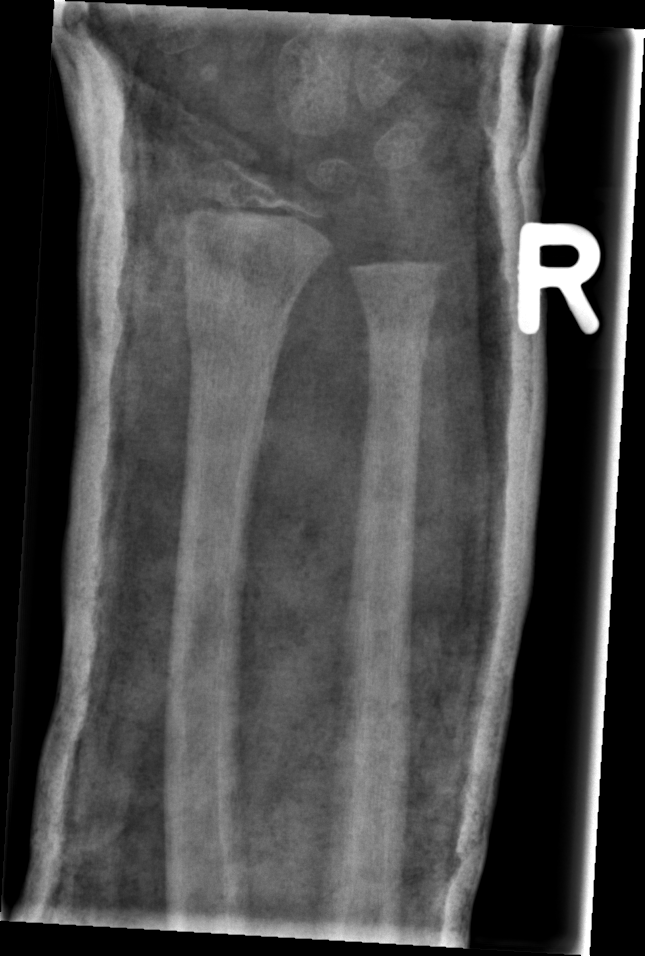
Right wrist XR · PA view · follow-up study · cast present · Siemens
(bounding boxes in image-pixel xyxy)
Fx: 183 280 293 345; 364 318 432 374
AO code: 23-M/3.1